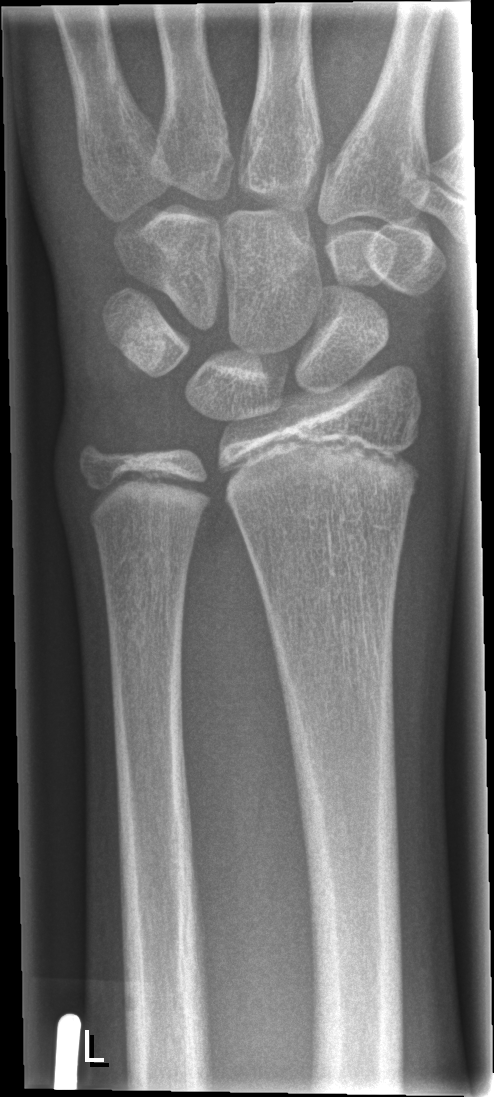
Lt wrist X-ray; posteroanterior projection; male, 13.7 yo
No fracture bounding box.